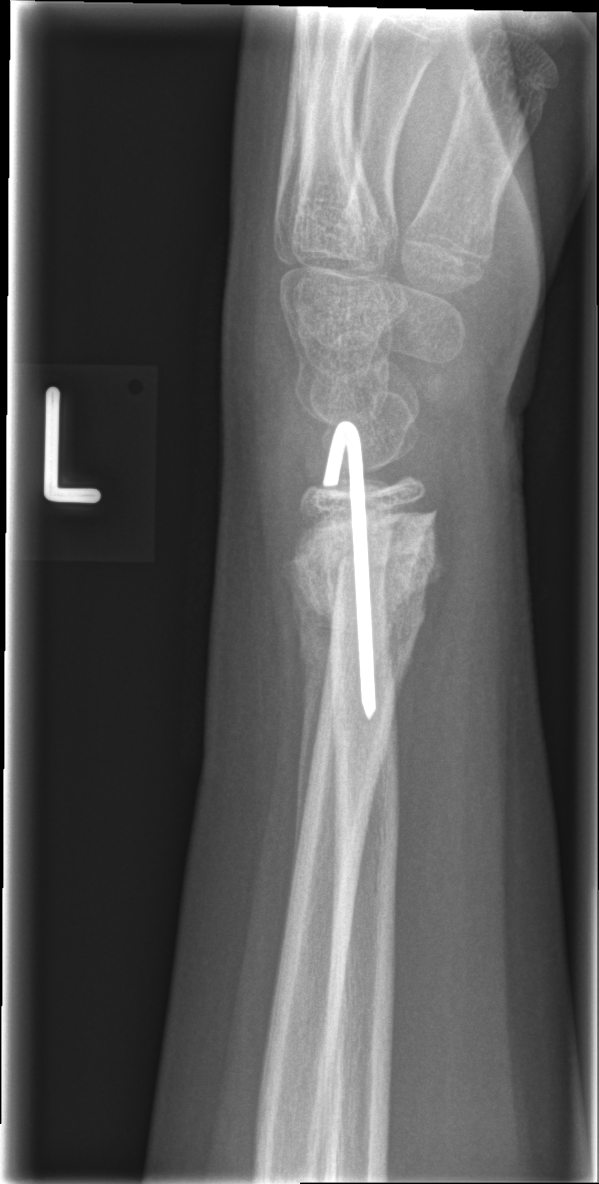

Lat view · left wrist radiograph · 10.8y M —
FINDINGS: Fracture classified AO/OTA 23r-E/2.1; 23u-E/7. One hardware at (left=318, top=416, right=379, bottom=722). One bone fracture at (left=283, top=503, right=451, bottom=698). Periosteal thickening identified at (left=284, top=571, right=336, bottom=882).